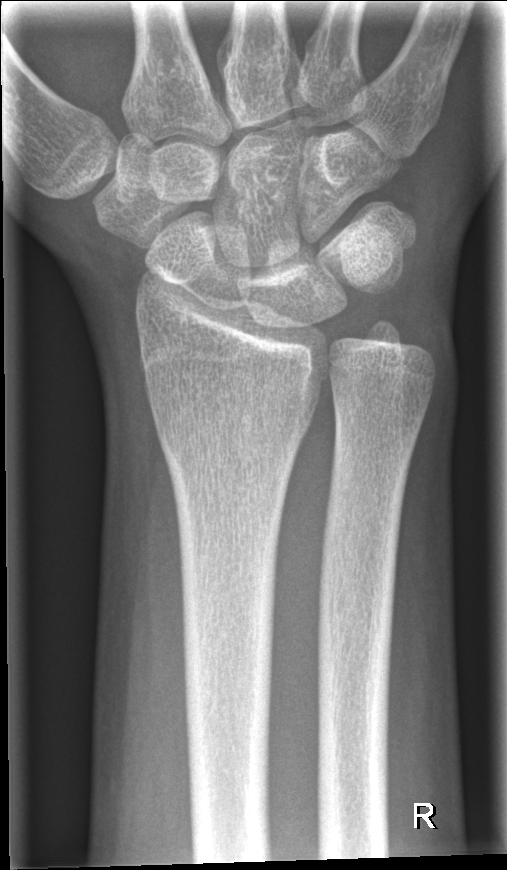
Right pediatric wrist radiograph · AP view
Q: Locate any fractures.
A: No fracture bounding box